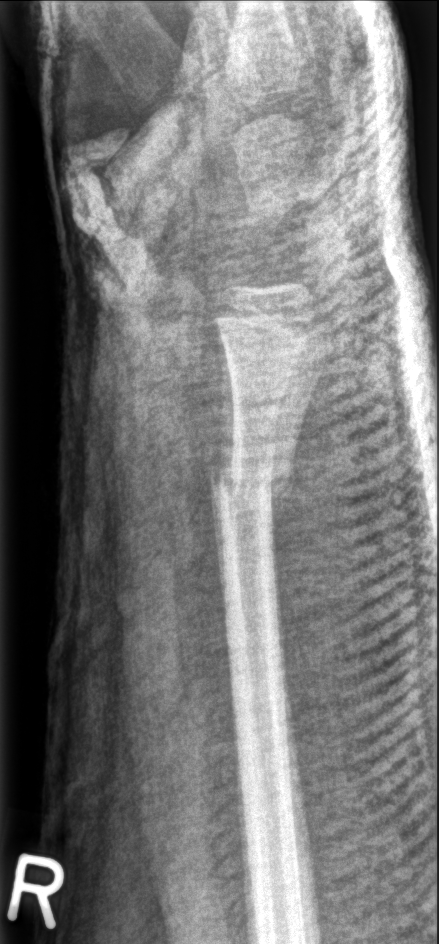

Right wrist radiograph · lat projection · follow-up · 439 x 944 px —
• Bounding boxes in image-pixel xyxy.
• AO/OTA classification: 23-M/3.1.
• Fx — 205,444,298,509.